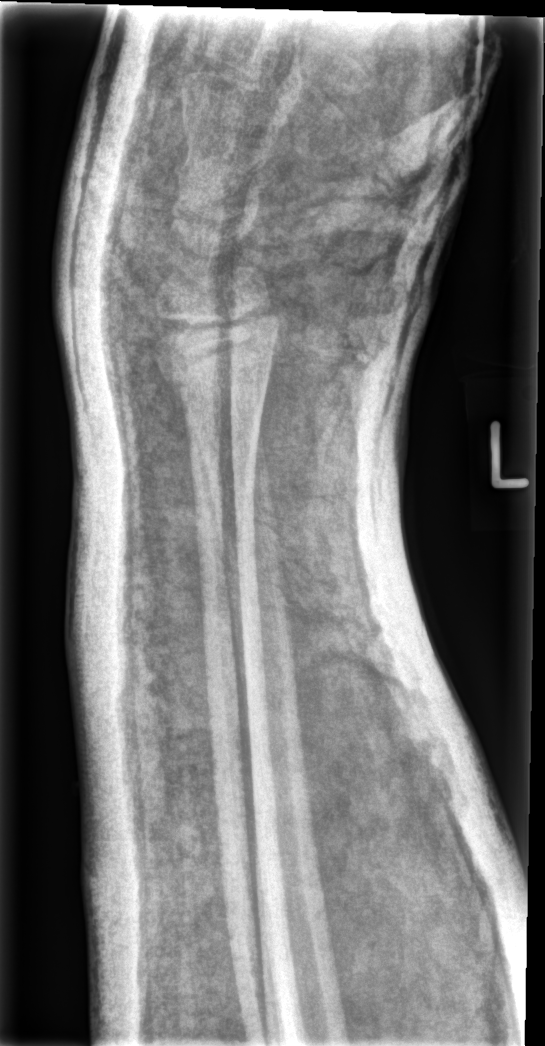 Lat view | L wrist plain film | imaged through cast | image width 78.5 mm —
Boxes as x1,y1,x2,y2 (top-left / bottom-right, pixel units). Bone fracture: <148,338>-<274,422>. Fracture classified AO/OTA 23-M/3.1.